Right wrist X-ray, lat. 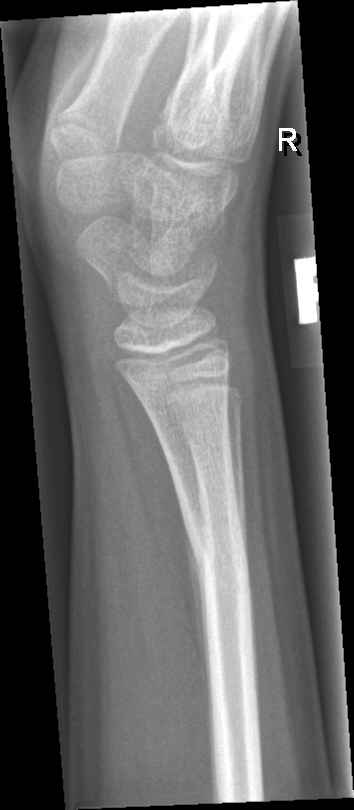 Bone fracture: [x1=178, y1=498, x2=255, y2=610].
AO/OTA classification: 22r-D/2.1.
Decreased bone density (osteopenia).
Periosteal reaction identified at [x1=185, y1=520, x2=206, y2=685].